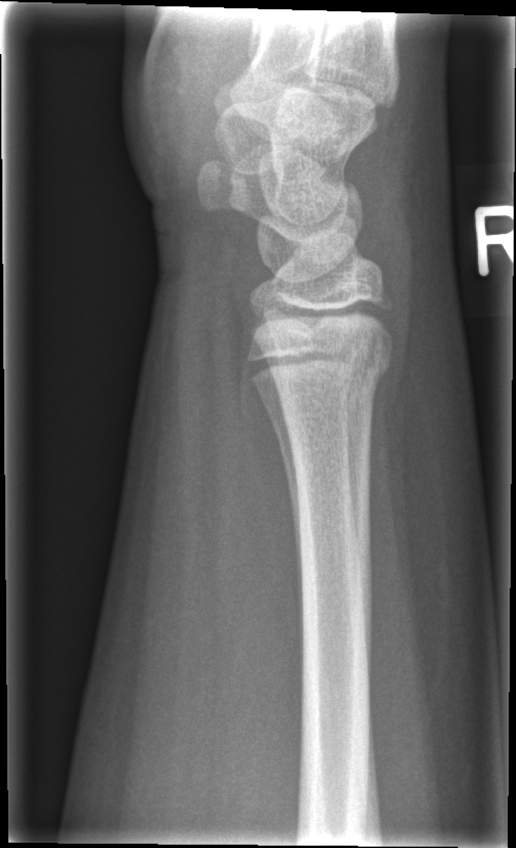 Right wrist radiograph | lat | initial study —
• Coordinates are [x1, y1, x2, y2] in image pixels.
• Fracture — 259,333,397,404.